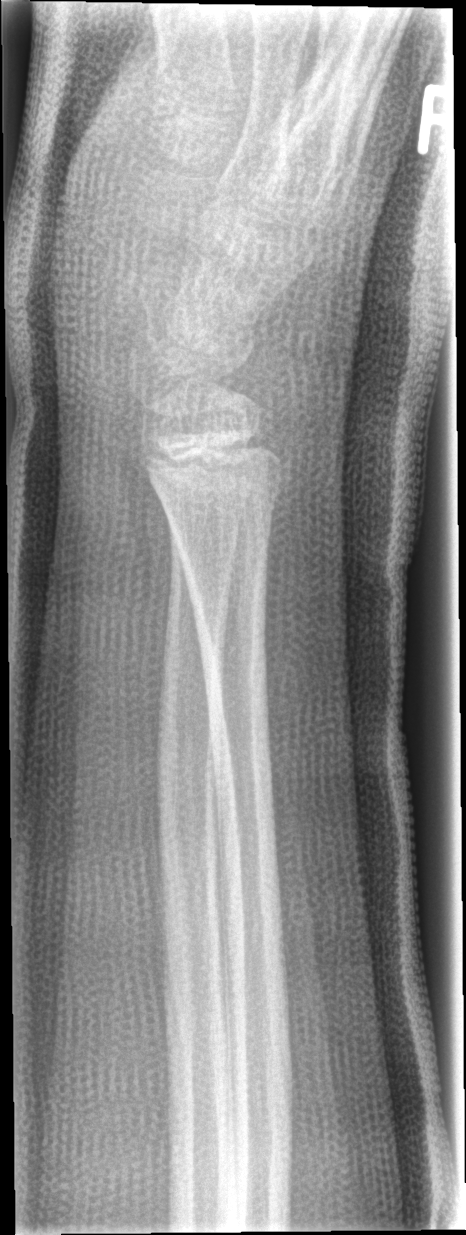

Rt wrist X-ray; lat view; imaged through cast.
Findings: No fracture labeled.